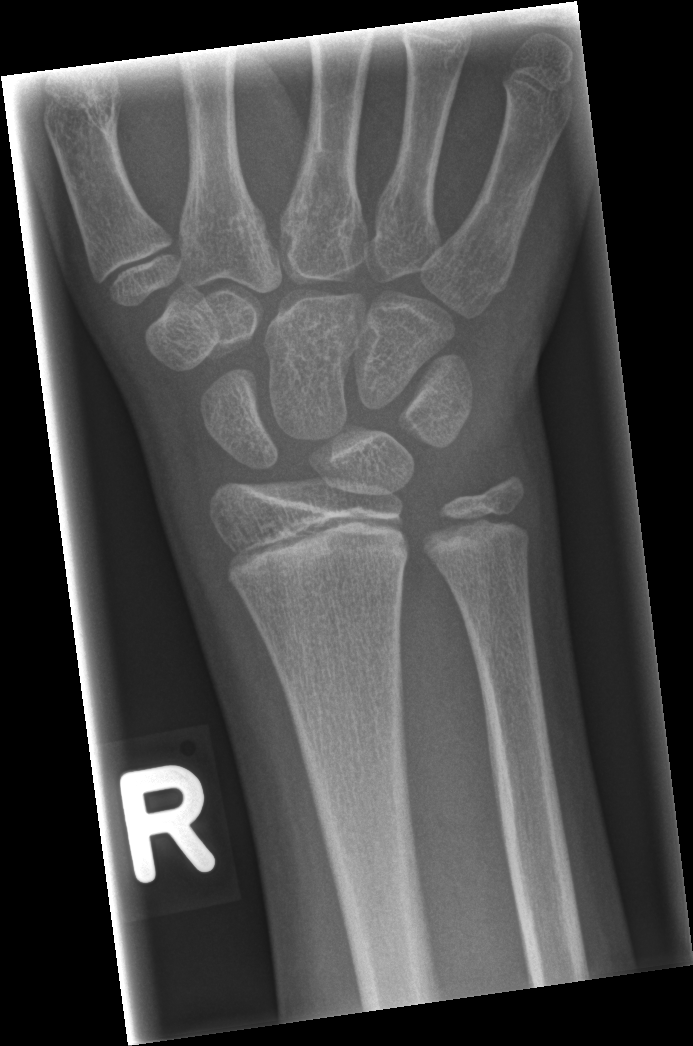

Frontal projection; right wrist XR; index exam —
Findings: No fracture labeled.